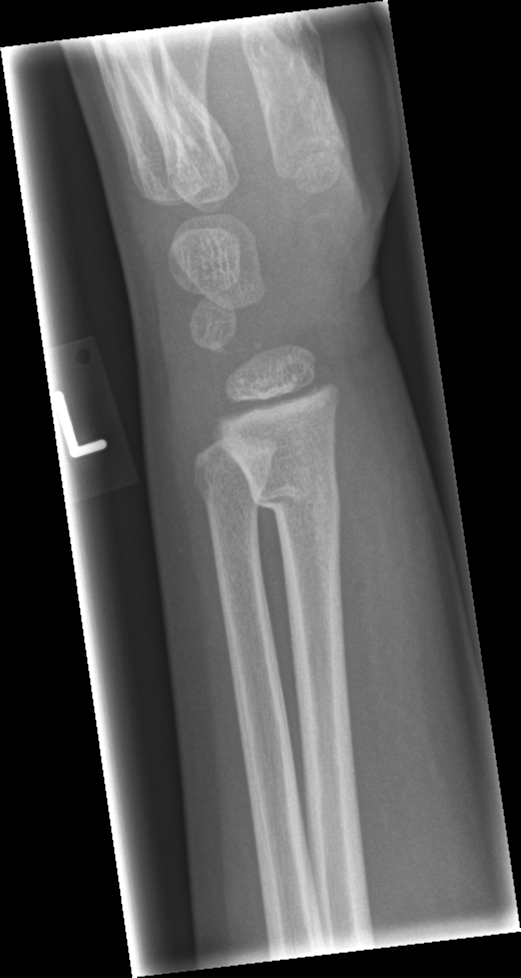
L wrist X-ray; lat view; 7.1y M; 75.0 mm image width —
Pixel coordinates, top-left origin, xyxy.
Fractures — [239, 468, 344, 528], [193, 467, 269, 512].